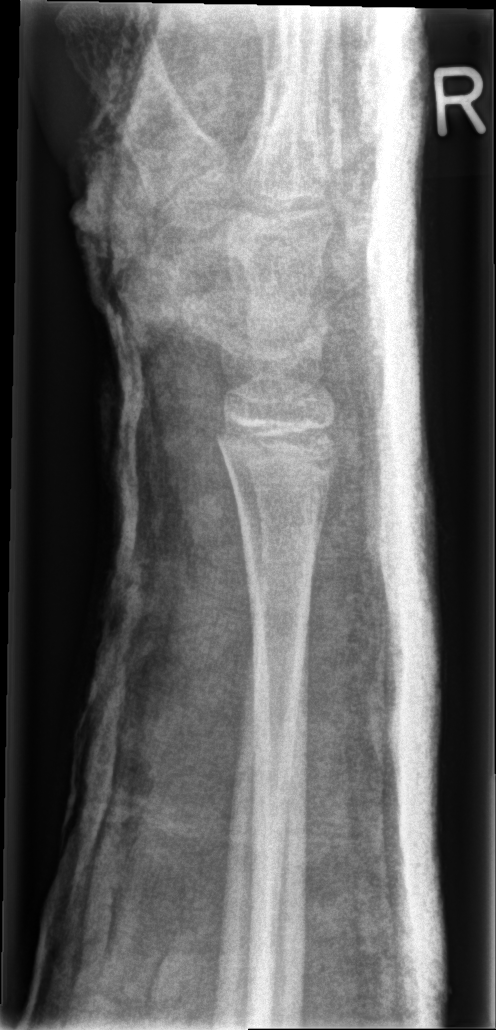 Rt pediatric wrist radiograph; lat projection; male, 11.3 yo; subsequent exam; detector: Siemens; image size 496x1030
FINDINGS: AO/OTA classification: 23r-E/2.1; 23u-E/7. Fracture present but not clearly seen in this view.